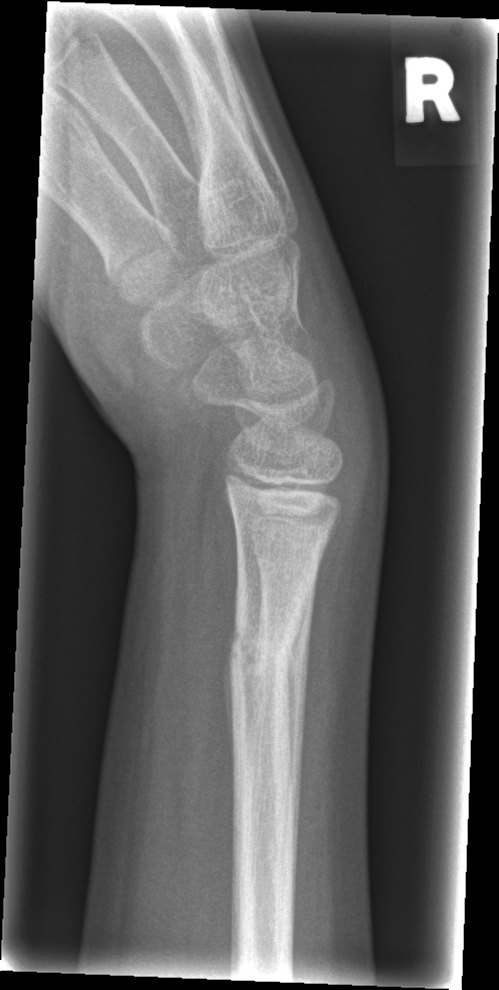

Lat · right wrist XR · follow-up study
Bounding boxes in image-pixel xyxy. AO/OTA classification: 23r-M/3.1; 23u-E/7. One periosteal reaction at [217, 617, 236, 770]. Bone fracture identified at [223, 623, 304, 691]. Osteopenic.